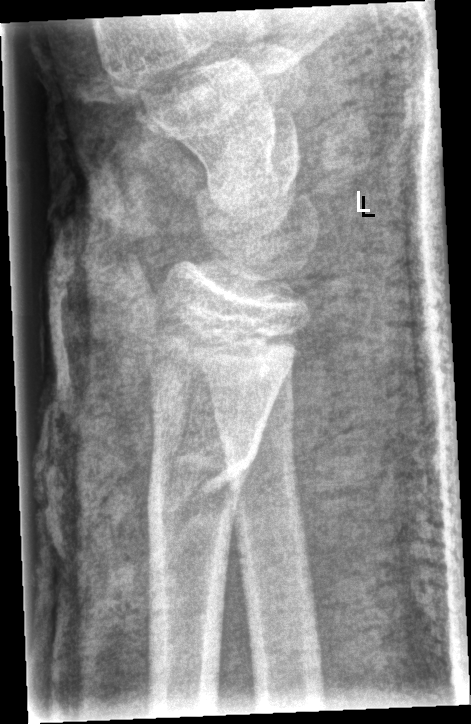

Lateral, left wrist radiograph, subsequent exam, in cast
- Fracture — [146, 434, 265, 548].
- Fracture classified AO/OTA 23r-M/3.1; 23u-M/2.1.